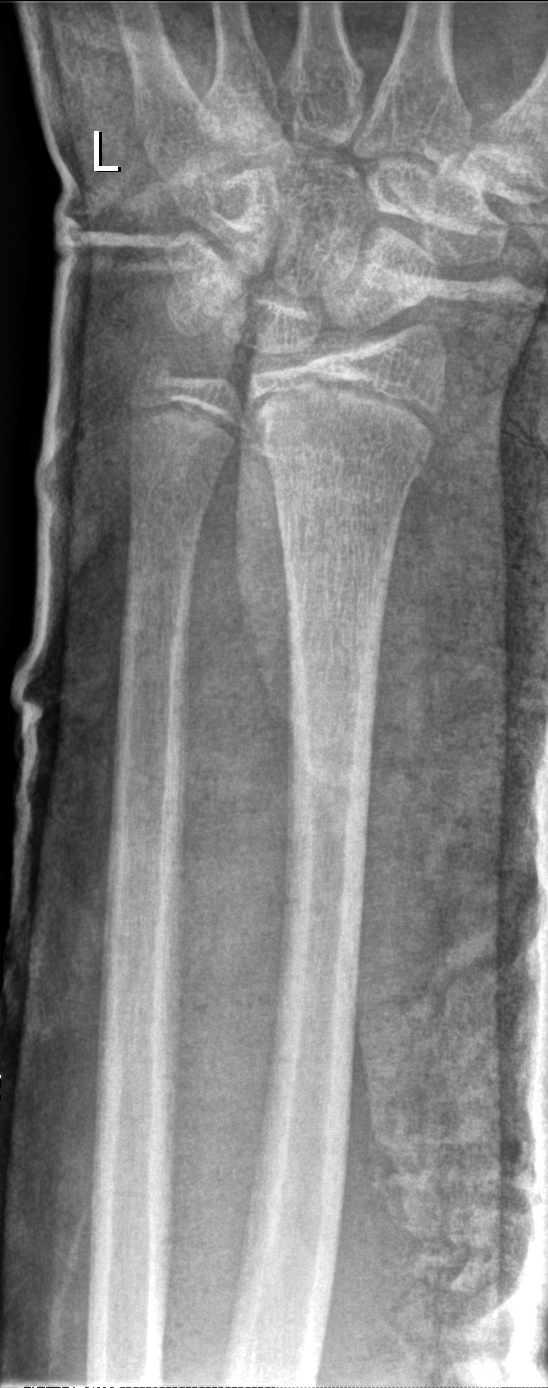 AP projection; left wrist plain film; 15-year-old male; image width 78.9 mm:
Fx: <259,419>-<431,490>.
AO/OTA classification: 23r-M/3.1.